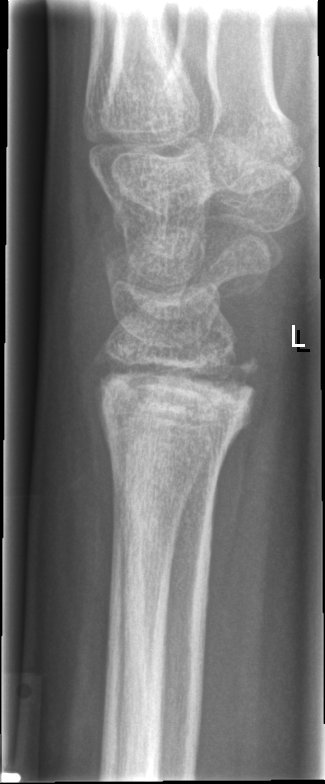 Left wrist plain radiograph of the wrist | lat view | follow-up study.
Q: What is the AO/OTA classification?
A: Fracture classified AO/OTA 23r-E/2.1; 23u-E/7
Q: Fracture present?
A: Bone fracture — 91,349,260,437